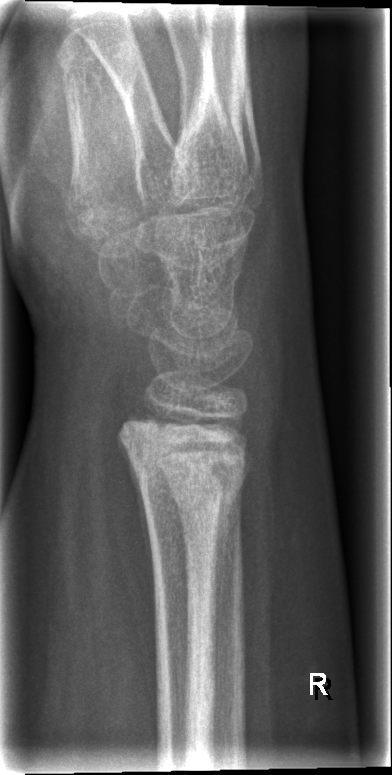 R pediatric wrist radiograph, lateral projection, pediatric patient (female, age 8.4), follow-up.
* Coordinates are [x1, y1, x2, y2] in image pixels.
* Osteopenia.
* Fracture: <118,404>-<253,534>.